AP view | left wrist radiograph | initial study | Siemens — 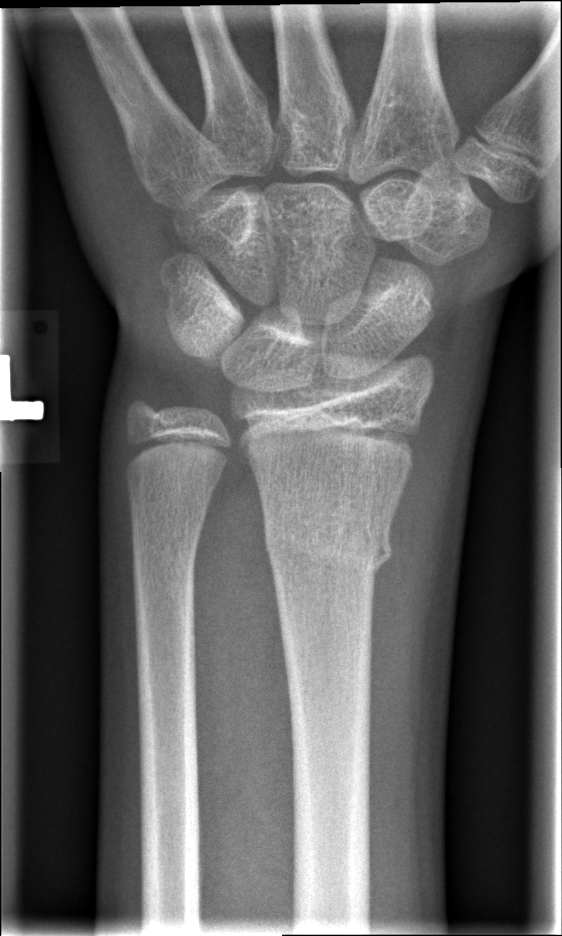 Q: Is there a fracture?
A: Fx identified at (262, 503, 395, 579), (131, 531, 203, 586)